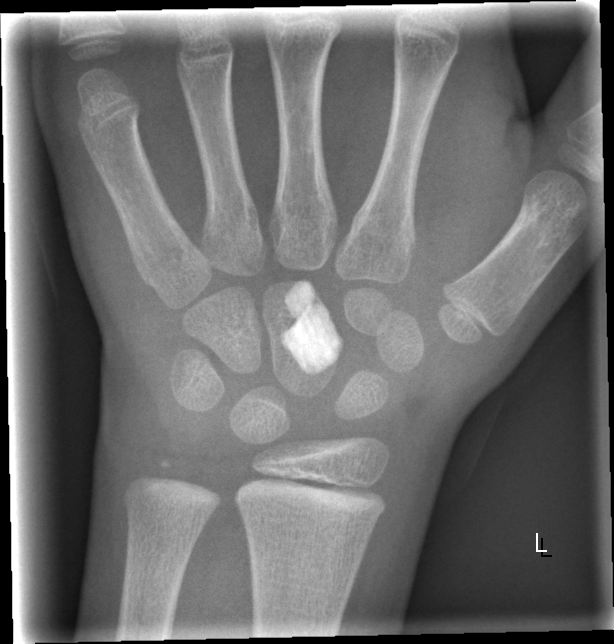

Lt wrist X-ray, PA, detector: Siemens, 614x644 —
Pixel coordinates, top-left origin, xyxy. No fracture annotation. One radiopaque foreign body at (left=278, top=278, right=342, bottom=376).